Lt wrist radiograph · lat view:

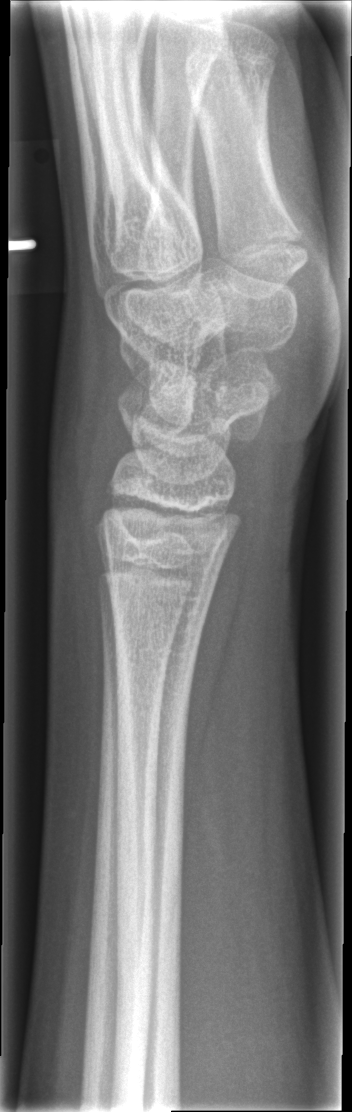 No fracture labeled.